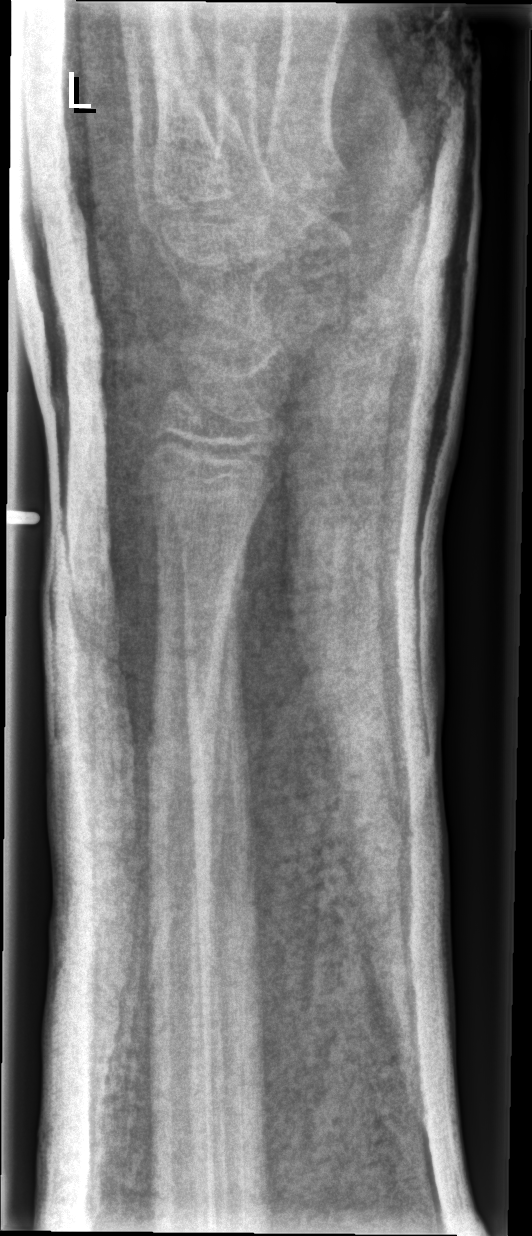 Left pediatric wrist radiograph, lateral, 12.2-year-old male, cast present, image 76.6 mm wide, 532x1236
Findings: (bounding boxes in image-pixel xyxy) Fracture classified AO/OTA 22r-D/2.1; 23u-M/2.1. One Fx at 144 707 219 771.